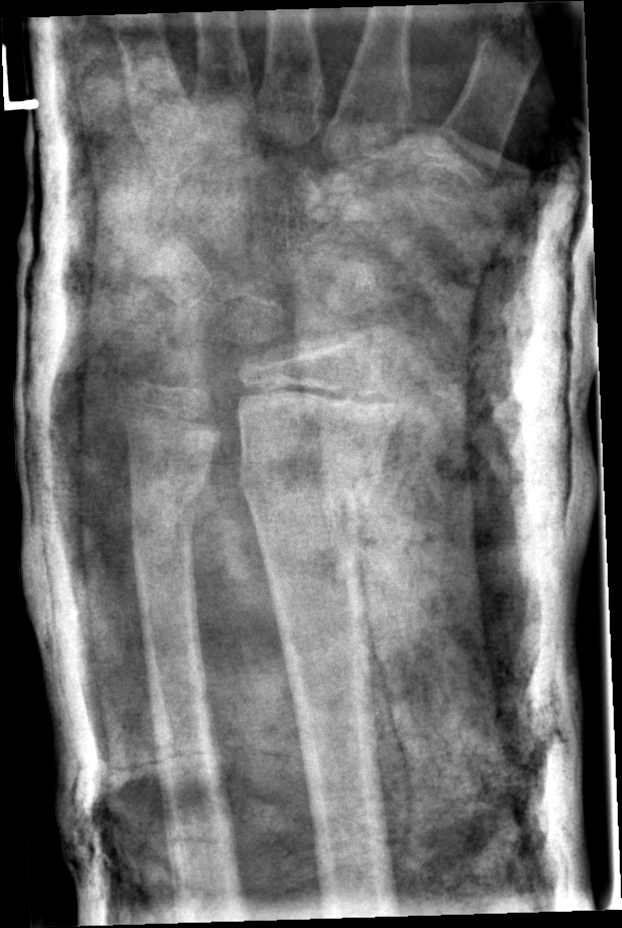 PA/AP view; left wrist plain film; 8.7y M; acquired on Siemens; image size 622x928 —
  # boxes as x1,y1,x2,y2 (top-left / bottom-right, pixel units)
  ao: 23-M/3.1
  fracture: 236 449 382 535; 124 469 210 545